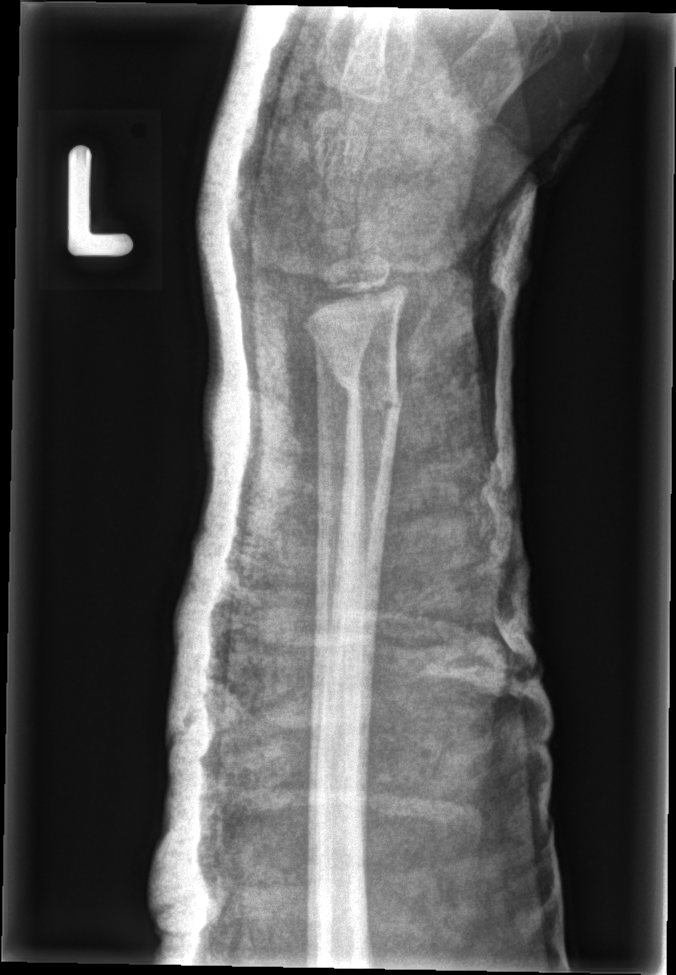 Lat | left wrist XR | pediatric patient (boy, age 6.1) | follow-up study.
Coordinates are [x1, y1, x2, y2] in image pixels.
Bone fracture identified at (left=330, top=359, right=405, bottom=422).
AO/OTA classification: 23r-M/3.1; 23u-M/2.1.